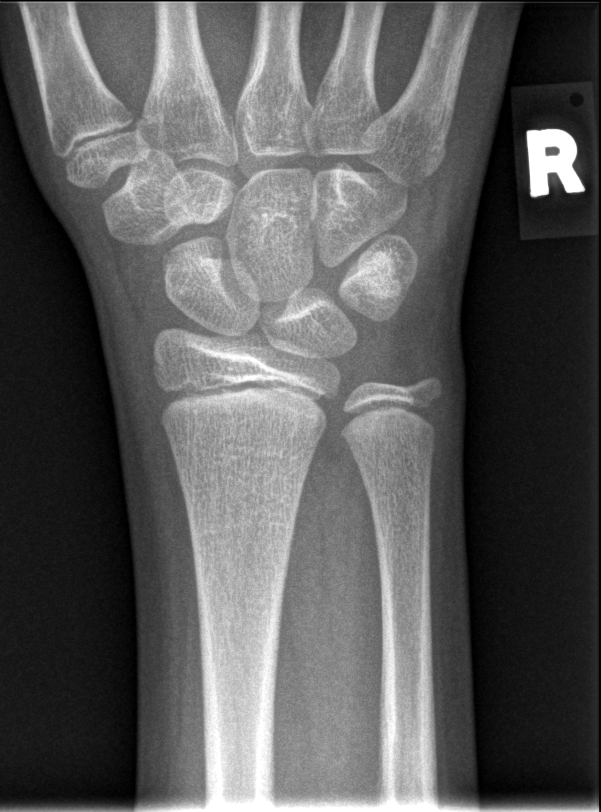

Right wrist radiograph, PA projection, pediatric patient (female, age 10.5)
- No fracture labeled.